R wrist plain film; lateral view.
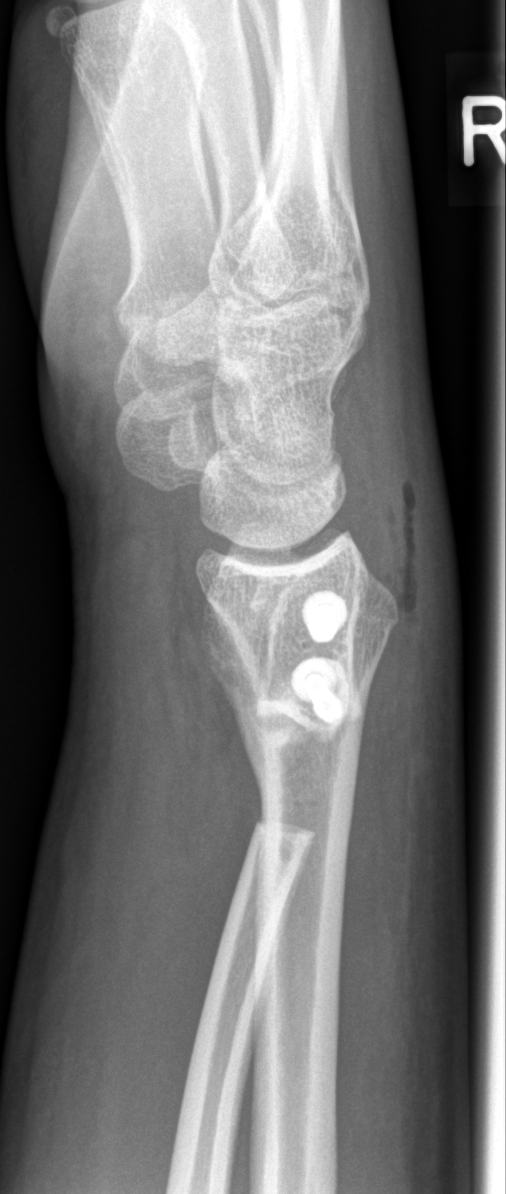
FINDINGS — (coordinates are [x1, y1, x2, y2] in image pixels) Metallic hardware — [289, 654, 345, 726]; [299, 586, 350, 646]. Soft tissue abnormality identified at [359, 379, 470, 699]. Fracture: none labeled. Osseous anomaly: [235, 659, 348, 863].